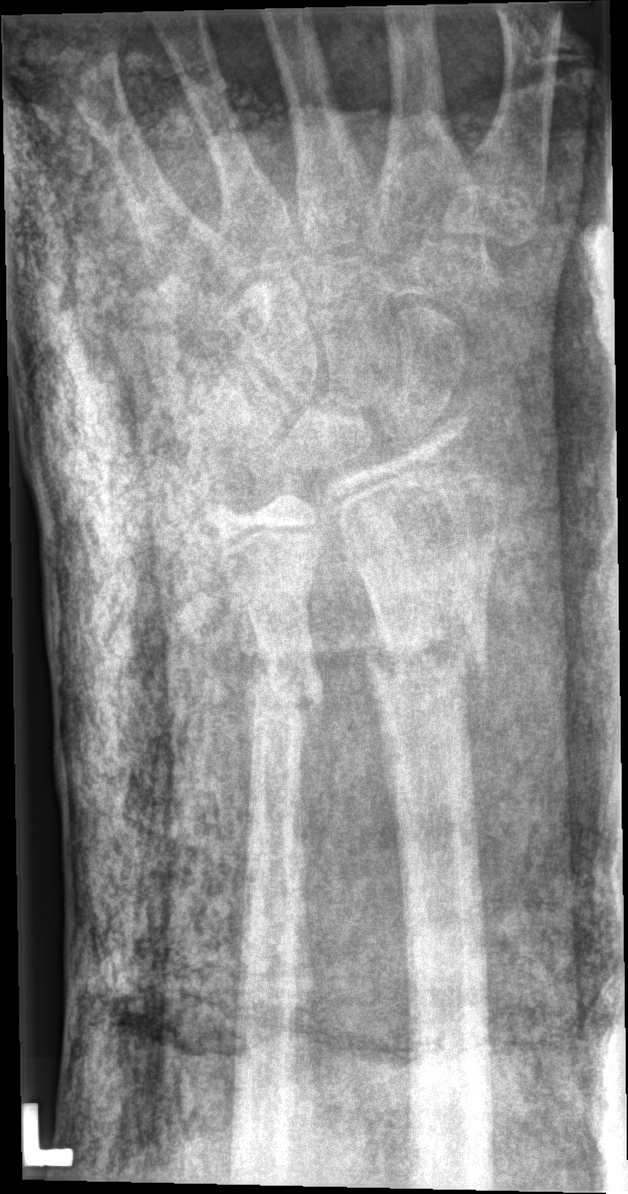

PA, left wrist pediatric wrist radiograph, follow-up study, cast in situ, 628 by 1194 pixels
FINDINGS — AO code 23-M/3.1. Fx — bbox(362, 612, 489, 713) bbox(240, 645, 325, 731).